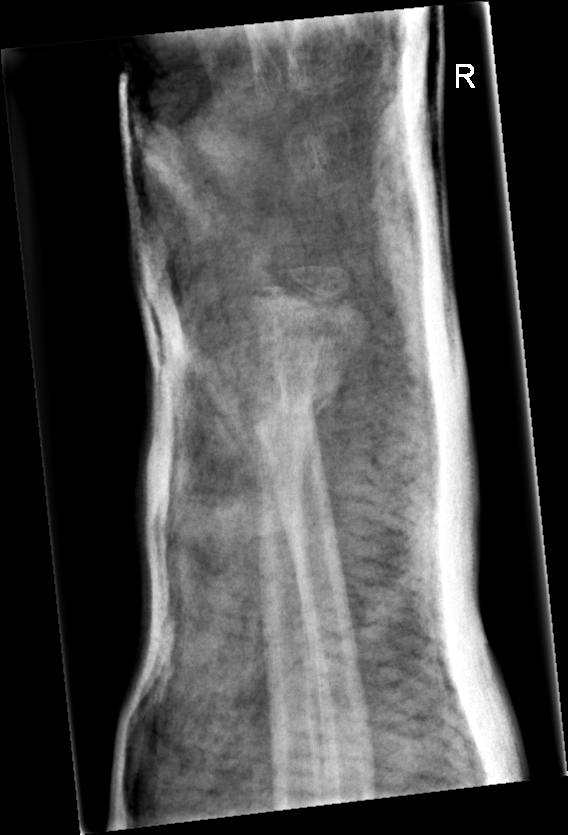
Lat | right wrist plain film | subsequent exam | in cast | image width 81.8 mm | 568x835
Fracture — (244, 355, 351, 456). AO/OTA classification: 23-M/3.1.